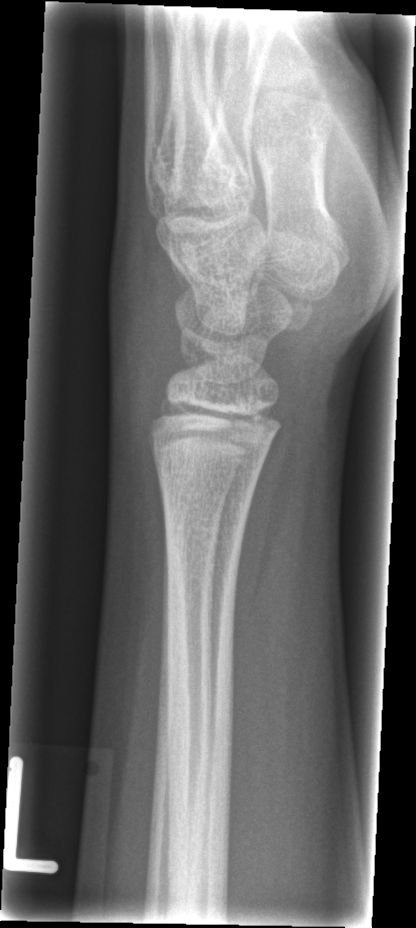

Left wrist XR, lateral, age 10.5 y, girl, acquired on Siemens —
No fracture labeled.